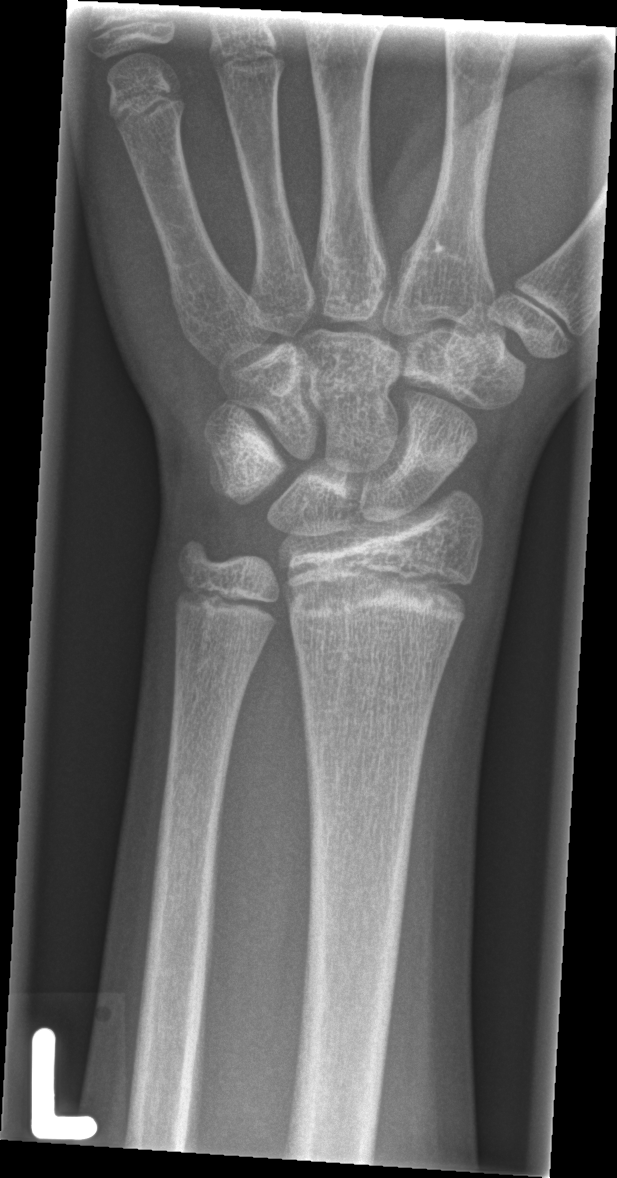

Frontal projection, L wrist radiograph, age 13.4 y, boy, image 88.8 mm wide:
No fracture bounding box.